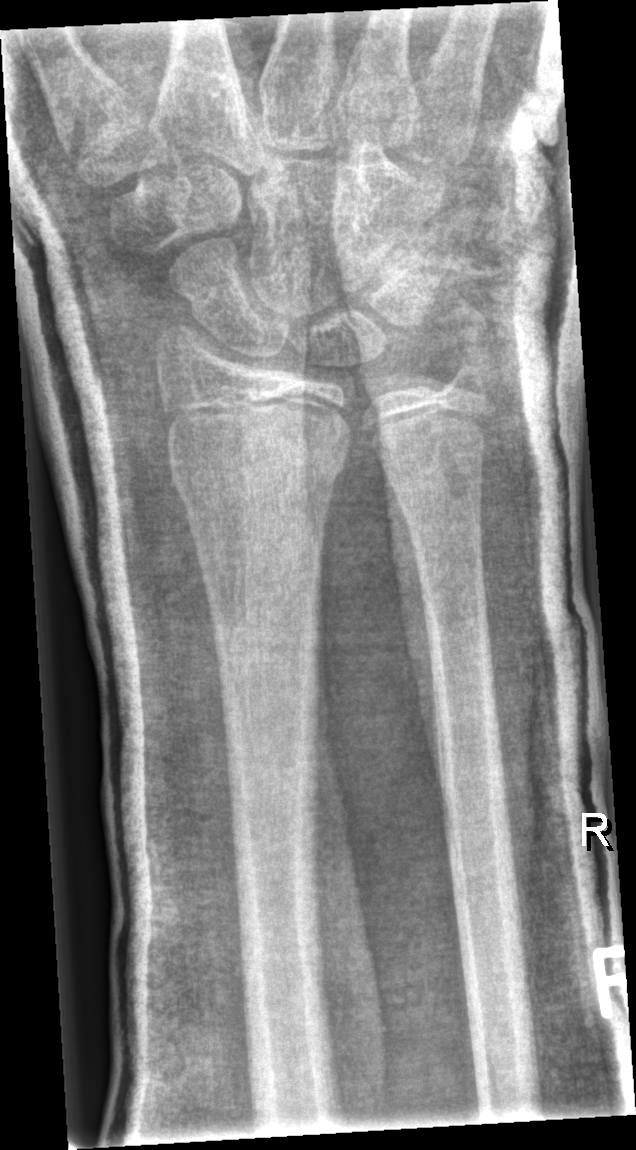 Right wrist pediatric wrist radiograph | PA/AP | age 11.9 y, girl | follow-up study | cast in situ.
* Fracture: (164, 411, 348, 508).
* AO/OTA classification: 23r-M/3.1.